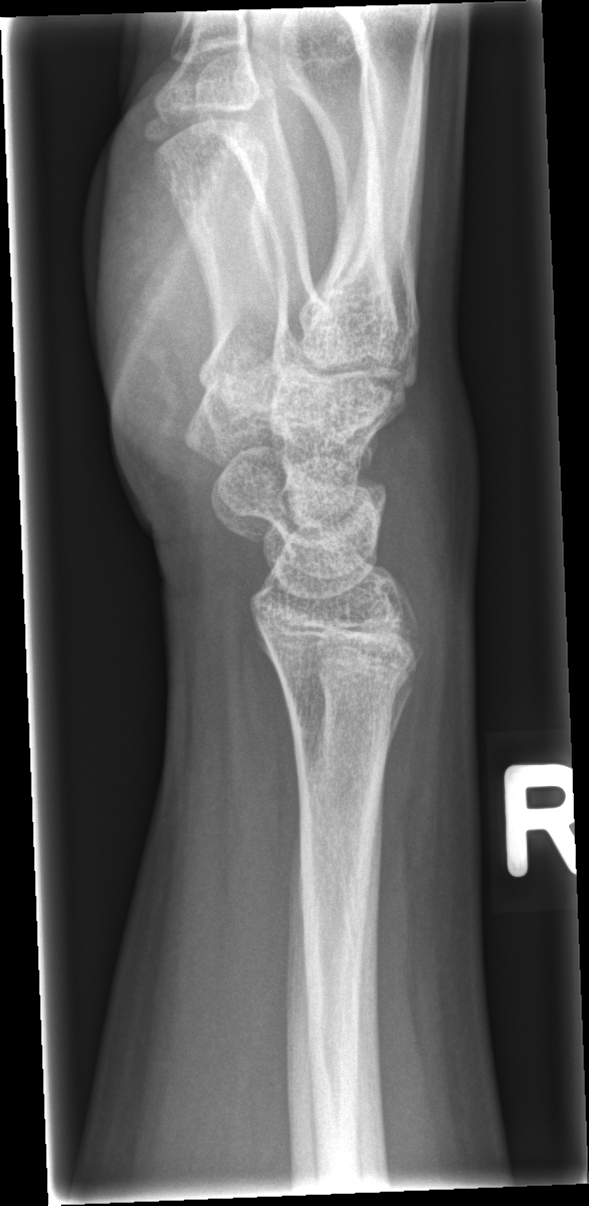 Lateral projection; right pediatric wrist radiograph; male, 15.2 yo; Siemens.
FINDINGS: Fracture classified AO/OTA 23r-M/2.1. Fracture — (left=268, top=640, right=425, bottom=716).